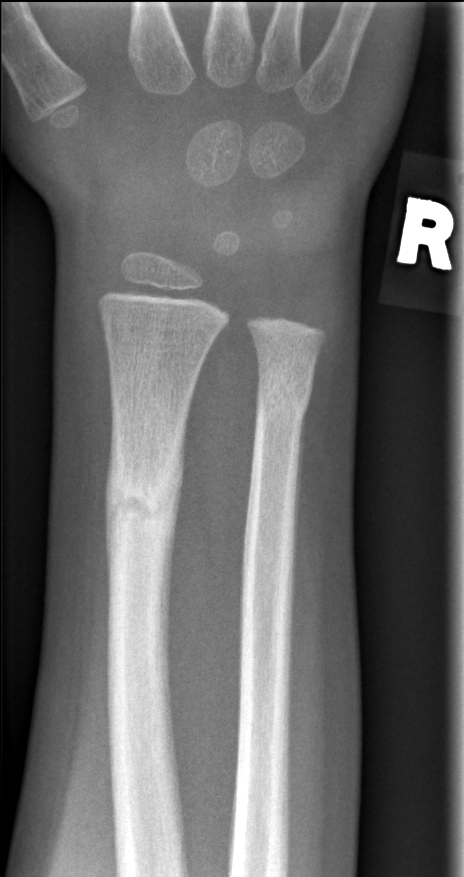 AP view; Rt wrist plain film; 4.2-year-old male; 464 x 877 px —
(pixel coordinates, top-left origin, xyxy)
AO classification = 23r-M/3.1; 23u-M/2.1
Fracture = (102, 461, 184, 552) (254, 371, 316, 425)